Right wrist radiograph | AP view | presentation radiograph | acquired on Siemens:
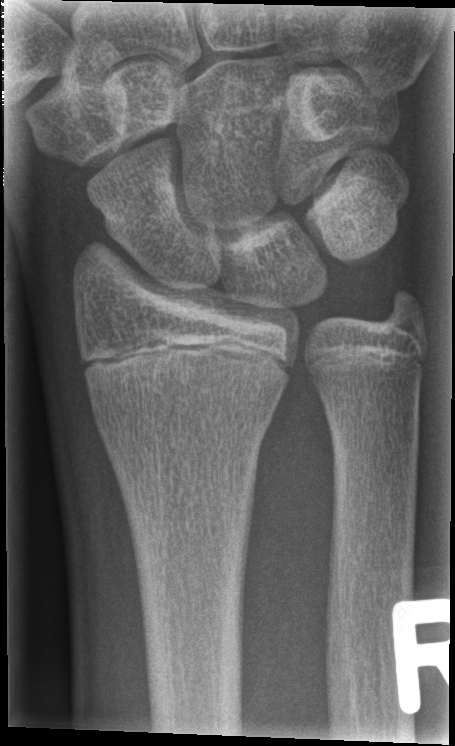

FINDINGS — No fracture annotation.